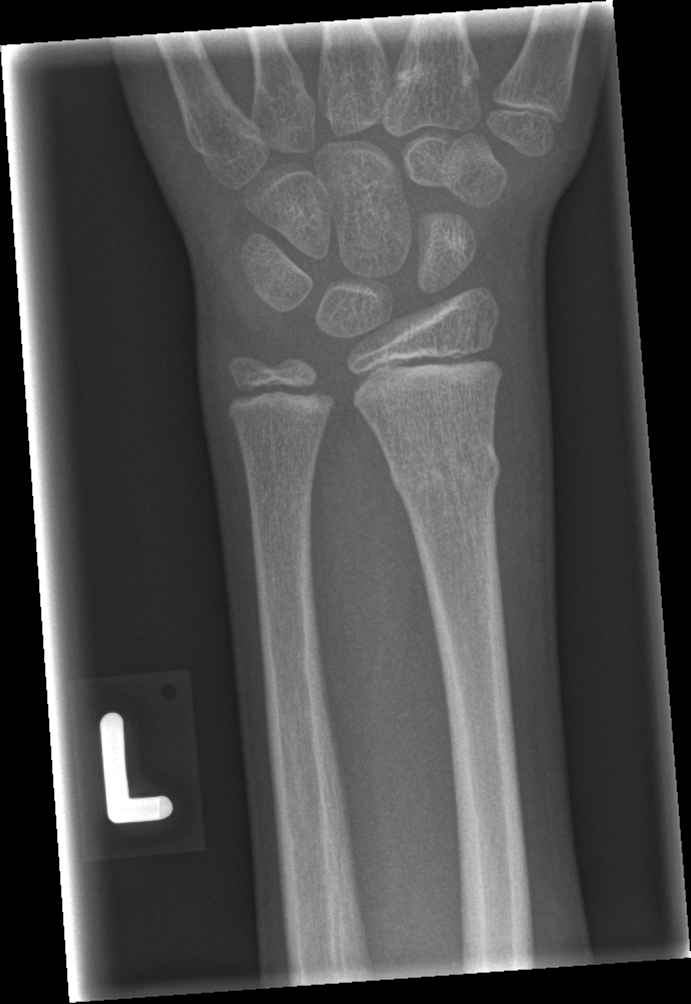
Frontal projection · left wrist XR · 9.5y M:
(pixel coordinates, top-left origin, xyxy)
Fx: 1 @ bbox(385, 439, 503, 501)
AO classification: 23r-M/2.1